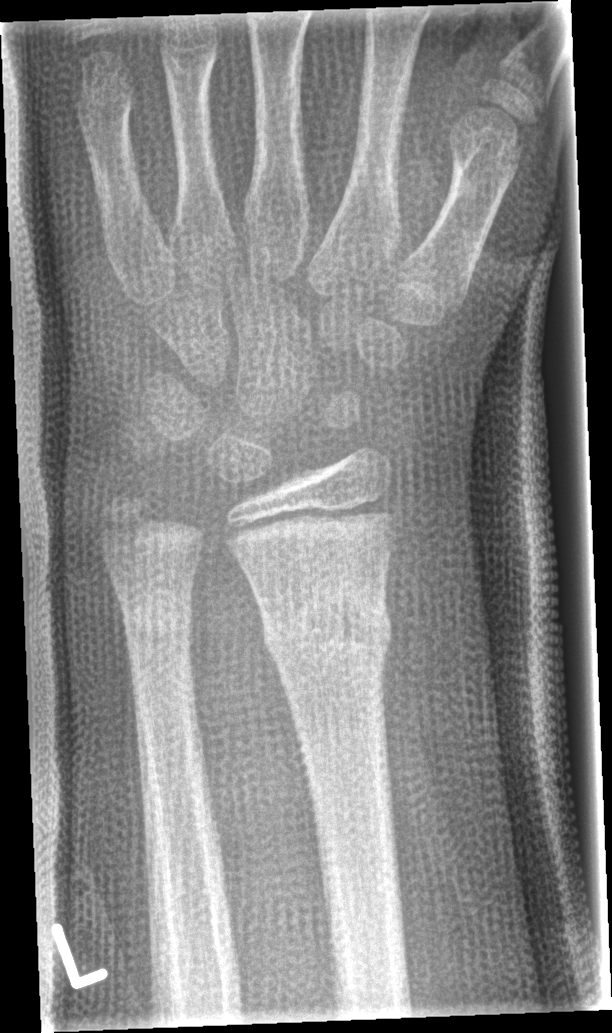 Lt plain radiograph of the wrist; AP projection; imaged through cast —
Boxes as x1,y1,x2,y2 (top-left / bottom-right, pixel units).
AO/OTA classification: 23-M/2.1.
Fractures — (left=259, top=597, right=395, bottom=666); (left=120, top=602, right=196, bottom=660).